AP, left wrist radiograph, presentation radiograph, Siemens
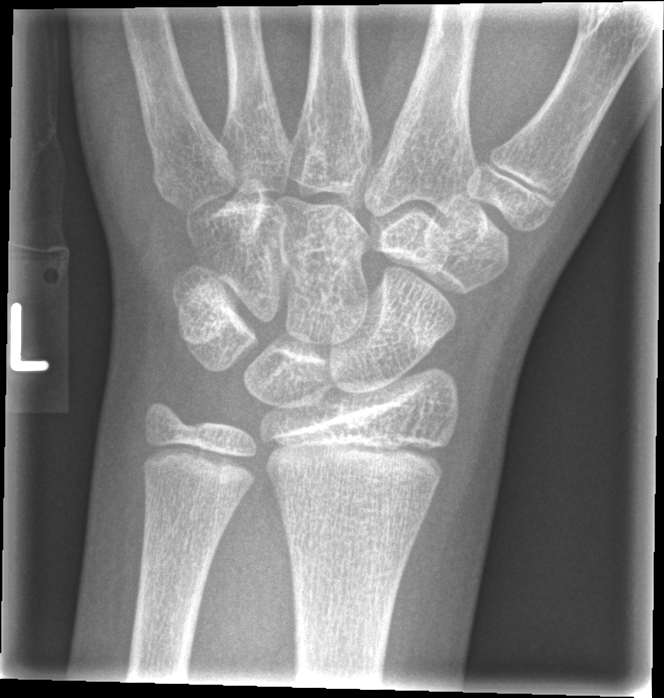 No fracture labeled.